Left wrist XR, frontal view, pediatric patient (boy, age 9.7), 614x901: 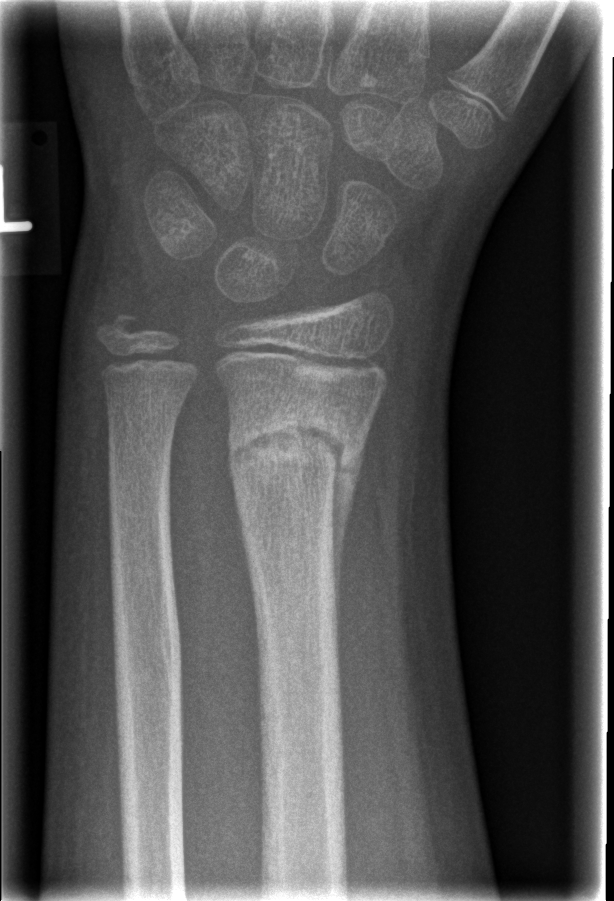

FINDINGS: Bone fracture: (225, 400, 371, 489), (91, 298, 144, 353). Periosteal thickening: (323, 430, 367, 670). Fracture classified AO/OTA 23r-M/3.1; 23u-E/7.